Right wrist plain film | lateral | age 15 y, girl | acquired on Siemens
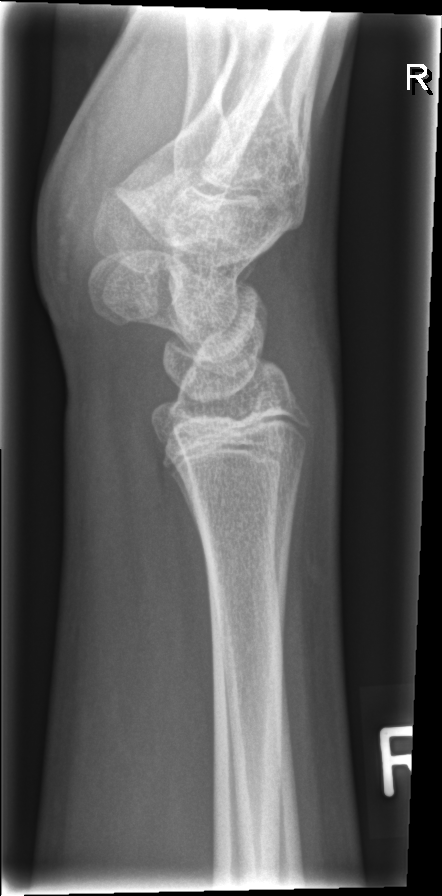

Bone fracture = none labeled